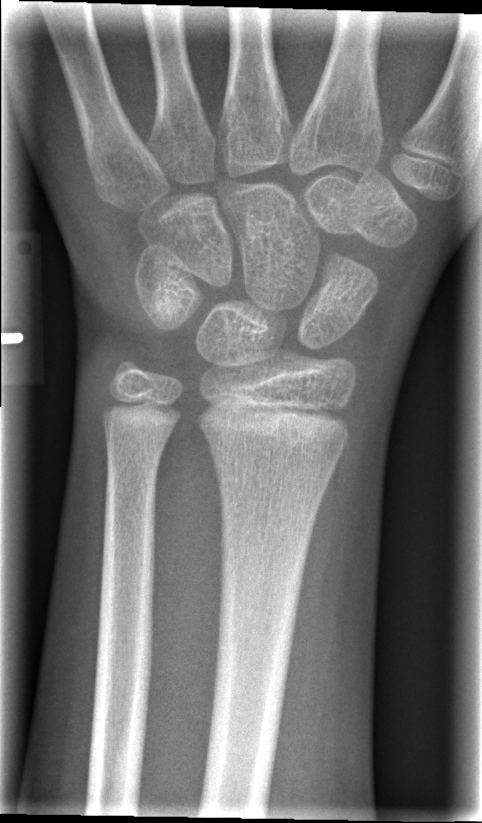

PA/AP | L wrist XR | female, 8.3 yo | initial study | Siemens | image 69.4 mm wide
• Fx: none.